Lt wrist X-ray; lat view; image size 522x958
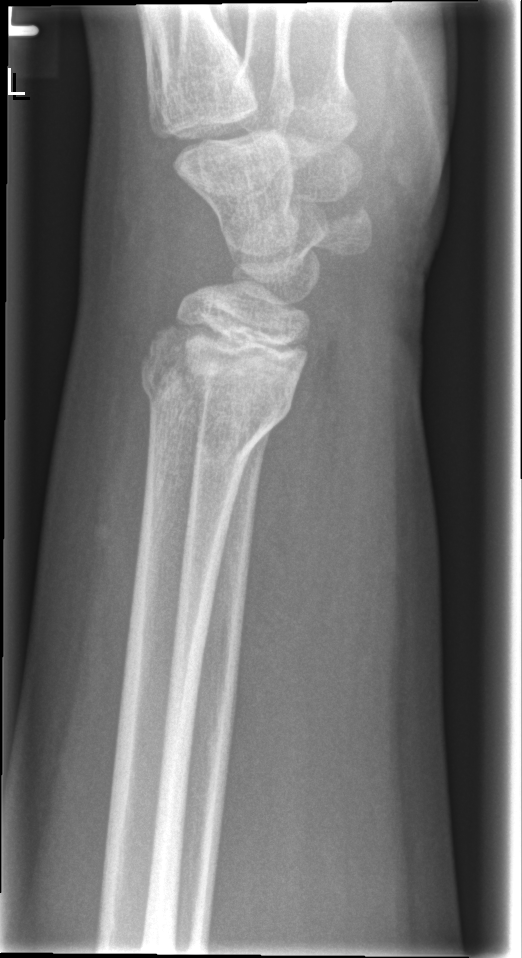   # pixel coordinates, top-left origin, xyxy
  fracture: 1 @ bbox(133, 323, 302, 452)
  pronatorsign: 1 @ bbox(240, 326, 348, 684)